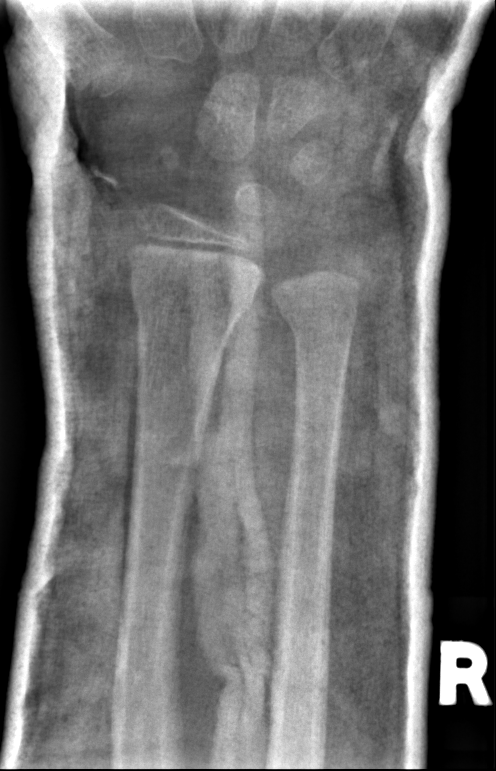 Posteroanterior projection | right wrist X-ray | image 71.4 mm wide
• Fracture classified AO/OTA 23r-E/2.1; 23u-M/2.1.
• Two fractures at bbox(129, 280, 256, 334) bbox(276, 291, 362, 350).